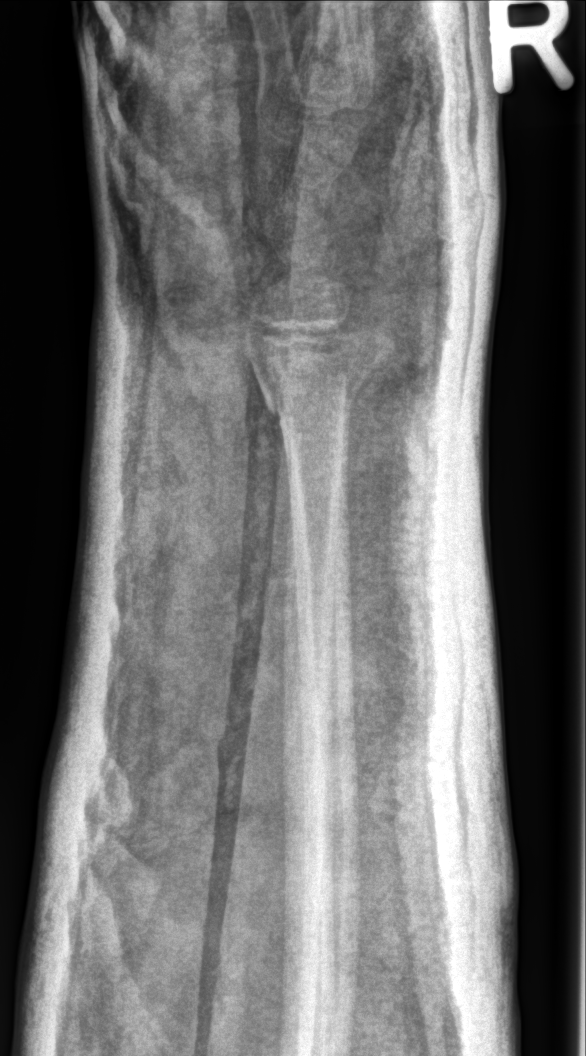
Lat, right plain radiograph of the wrist, pediatric patient (female, age 8.2), acquired on Siemens:
{"fracture": "1 @ <248,327>-<393,418>", "ao": "23r-M/3.1"}